R wrist plain film; AP view; presentation radiograph.
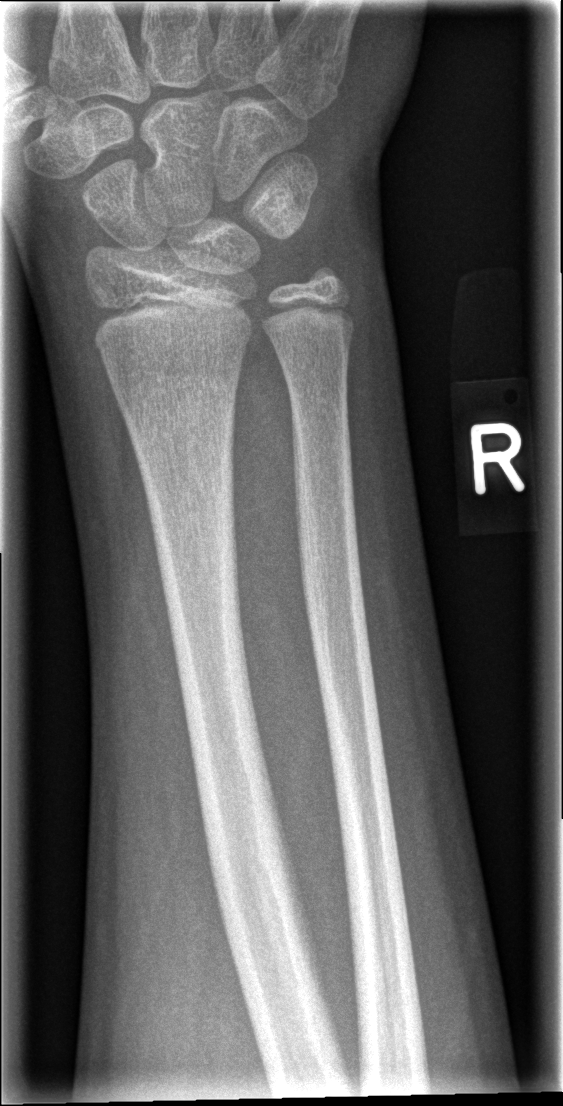 Bone fracture = none labeled